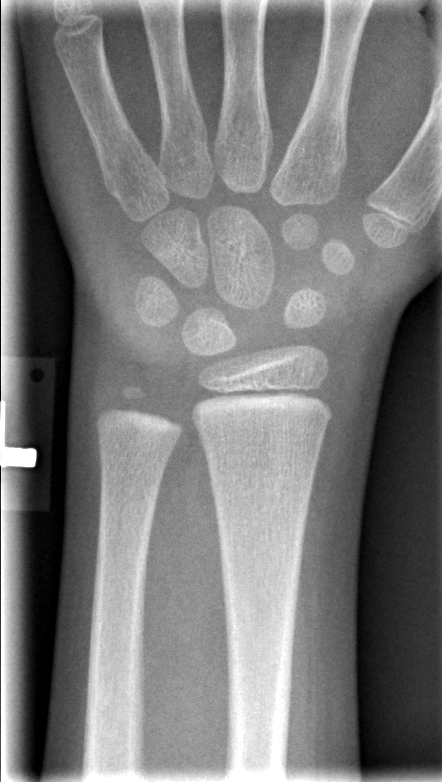 Left plain radiograph of the wrist; posteroanterior projection; 5.4-year-old female —
Fx: none.